L wrist plain film · lateral projection · age 15.2 y, girl:

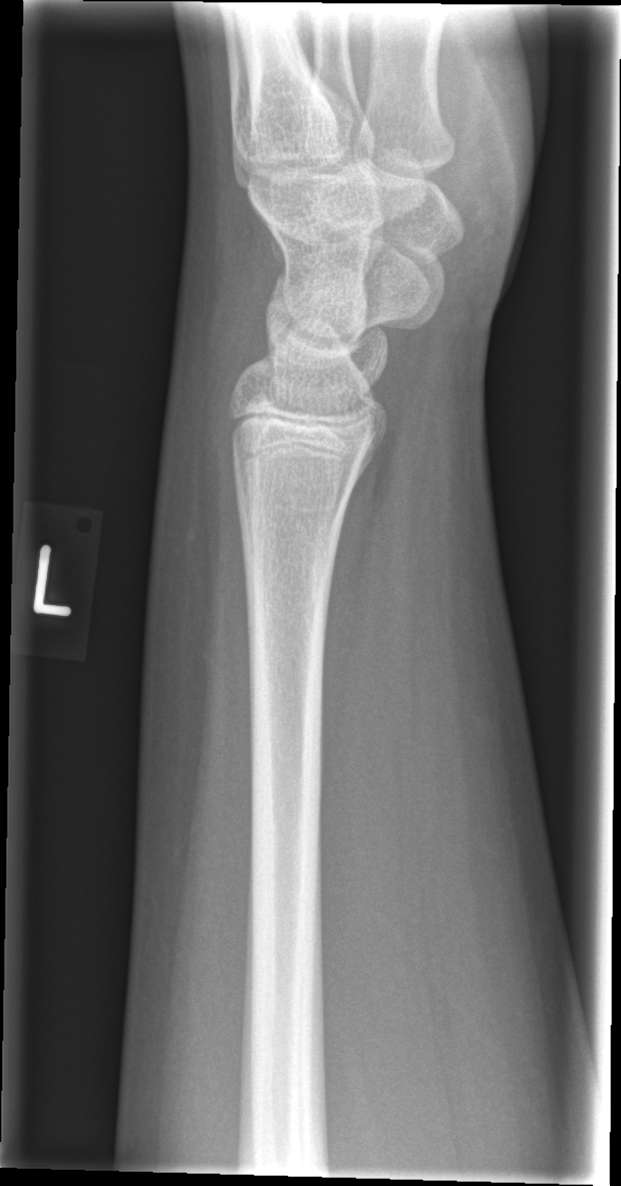 fracture: none labeled